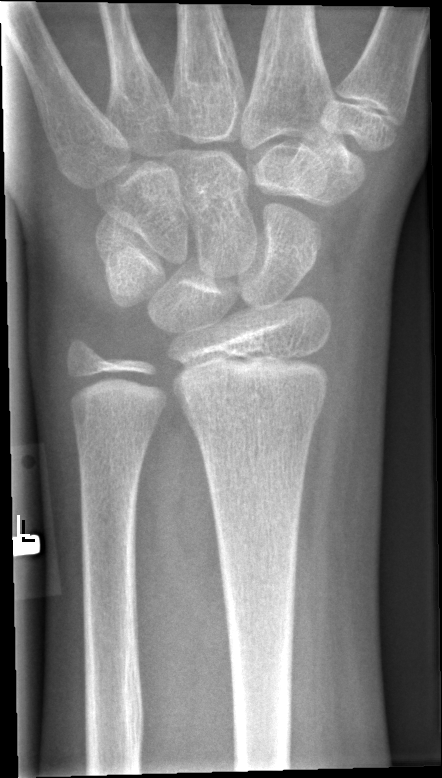

Lt pediatric wrist radiograph, PA view, acquired on Siemens:
bone fracture = present but not clearly seen in this view
AO classification = 23r-M/2.1